L wrist XR · lat projection · male, 13 yo · cast in situ · detector: Siemens —

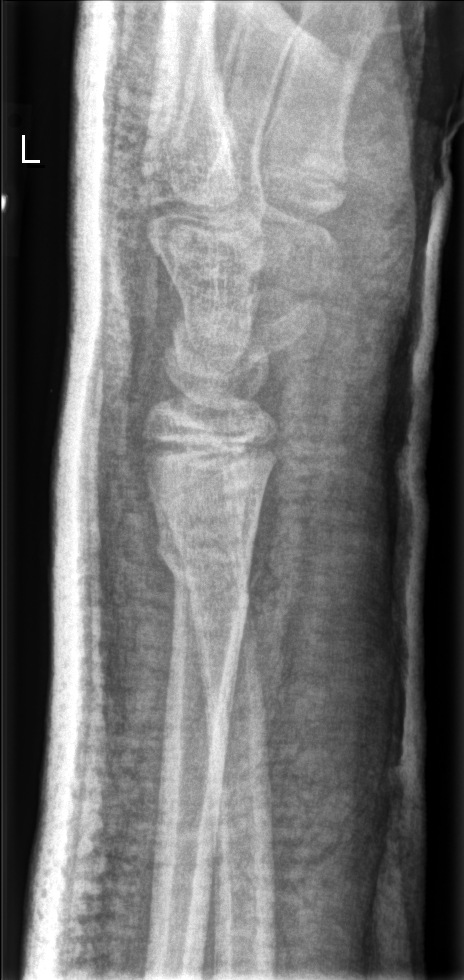 Pixel coordinates, top-left origin, xyxy. Fracture — 152,514,256,624. AO/OTA classification: 23r-M/3.1; 23u-E/7.